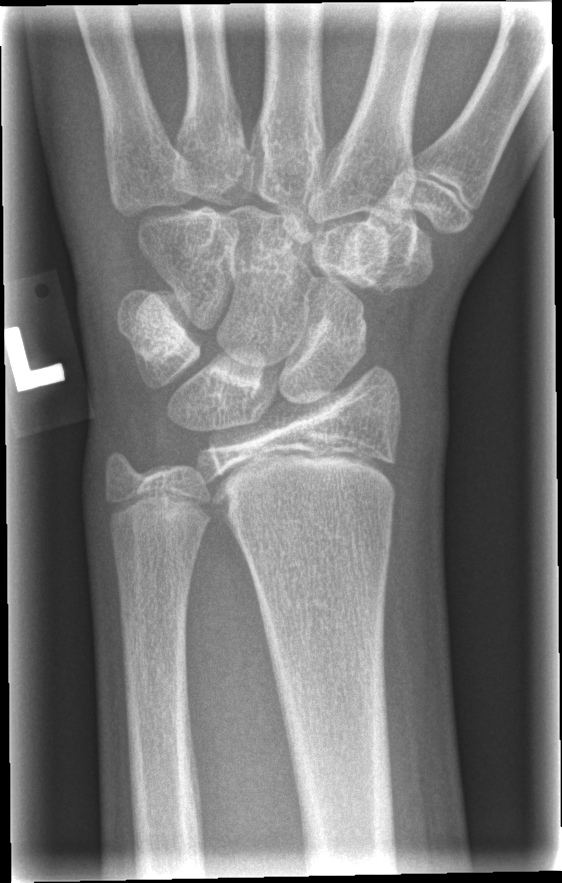 PA/AP · left wrist XR · initial study · 562x883
Fx: none labeled